L wrist X-ray · PA/AP · acquired on Siemens · 536 by 680 pixels

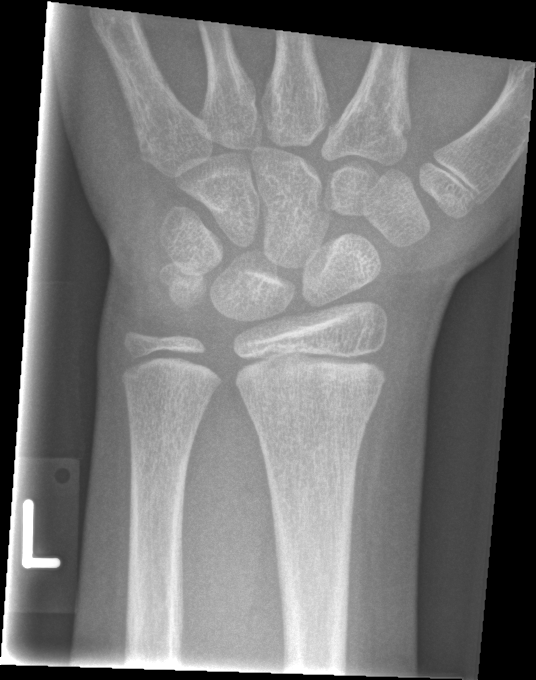
• AO code 23r-M/2.1.
• Fracture: present but not clearly seen in this view.